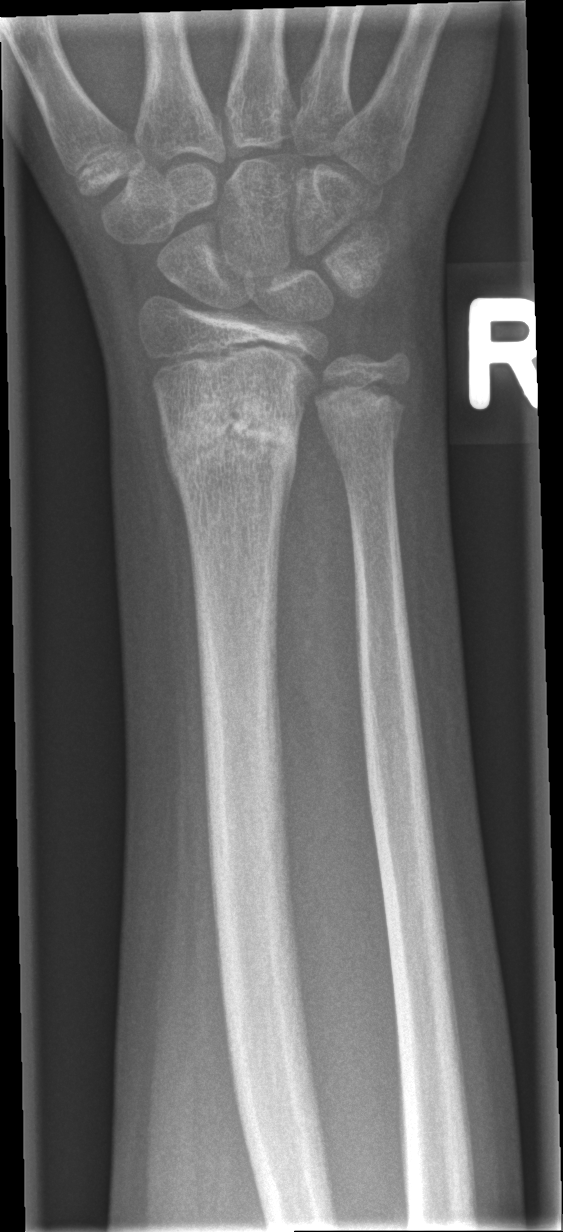 R plain radiograph of the wrist; posteroanterior; age 11.9 y, female; follow-up.
Fractures — (159, 393, 303, 481) (310, 367, 415, 454).
Fracture classified AO/OTA 23r-M/3.1; 23u-E/2.1.